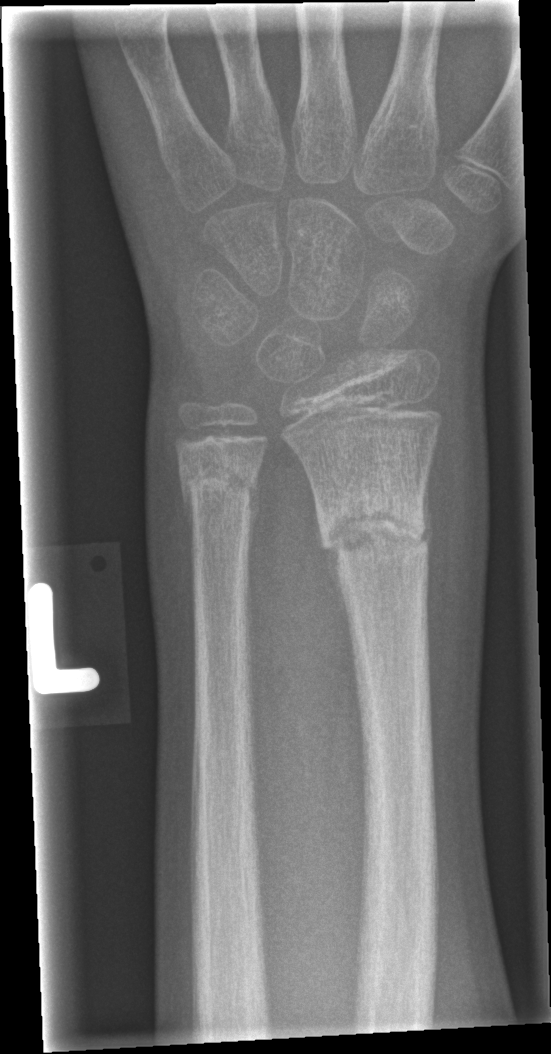
Posteroanterior view | L pediatric wrist radiograph | 551 x 1054 px
(coordinates are [x1, y1, x2, y2] in image pixels)
Fx = bbox(315, 492, 434, 583), bbox(176, 461, 257, 526)